Right wrist plain film, PA projection, pediatric patient (girl, age 8.5). 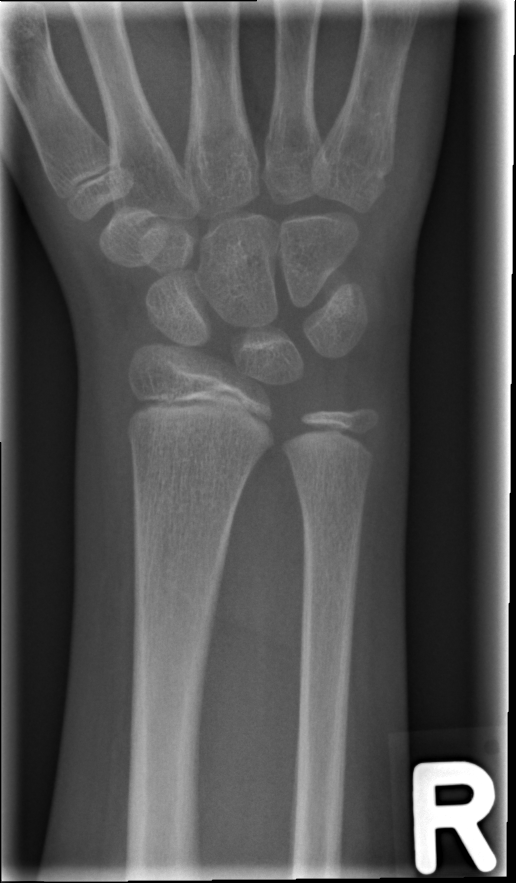 Fx: none labeled